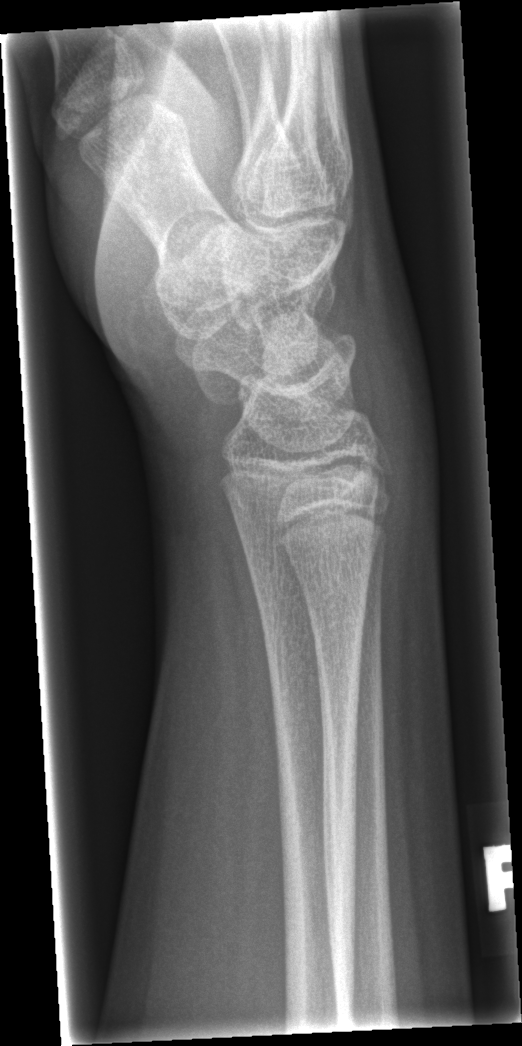 Lat, right wrist radiograph, initial study, detector: Siemens
Q: Any fracture seen?
A: No fracture annotation